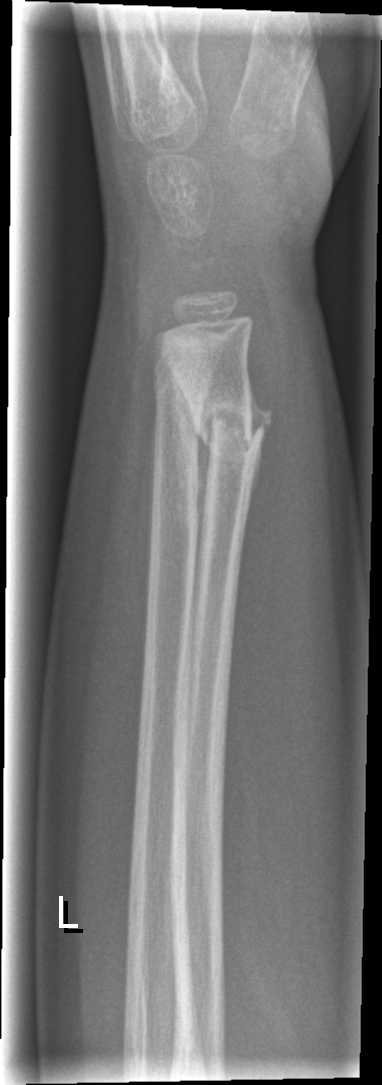
Left wrist plain film | lat | image width 55.0 mm | image size 382x1085 —
{"_coords": "boxes as x1,y1,x2,y2 (top-left / bottom-right, pixel units)", "fracture": "1 @ <188,396>-<276,460>", "periostealreaction": "2 @ <170,365>-<214,542>, <246,361>-<274,504>", "osteopenia": "present"}